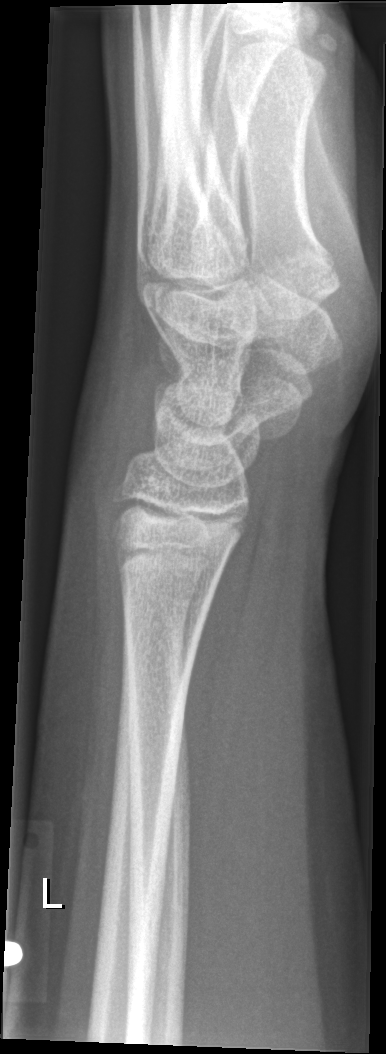 Lat view | Lt wrist radiograph.
Q: Fracture present?
A: Fx: none